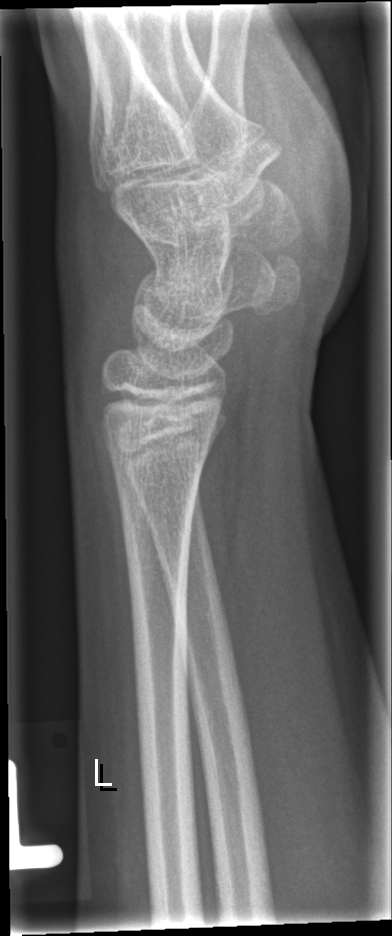

L wrist radiograph, lat projection, detector: Siemens:
FINDINGS: Fracture: none labeled.